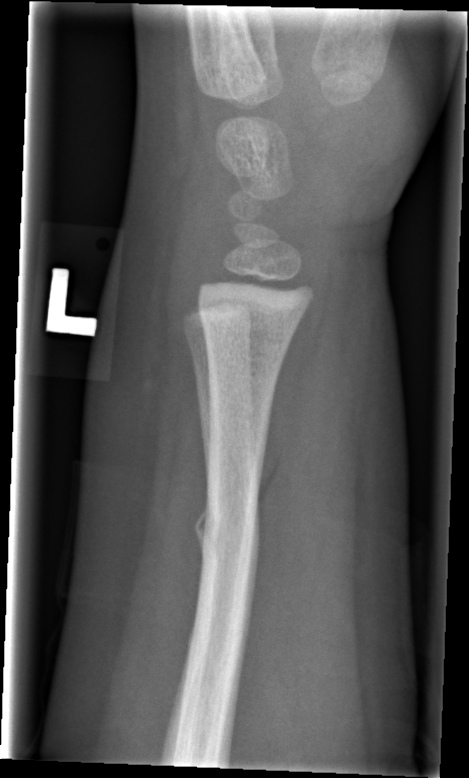
Left wrist X-ray; lateral view; 4.6y M.
One fracture at (191, 495, 264, 568).
AO/OTA classification: 22-D/2.1.